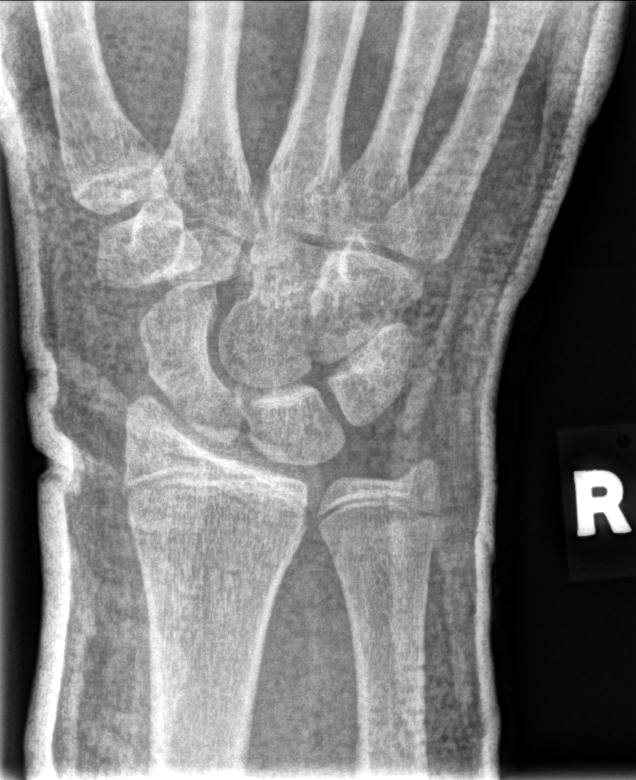

PA/AP, R pediatric wrist radiograph, 636 by 780 pixels.
FINDINGS — No fracture annotation.